Lateral view, right wrist X-ray, 12.5y M, presentation radiograph, acquired on Siemens, 421 by 1236 pixels: 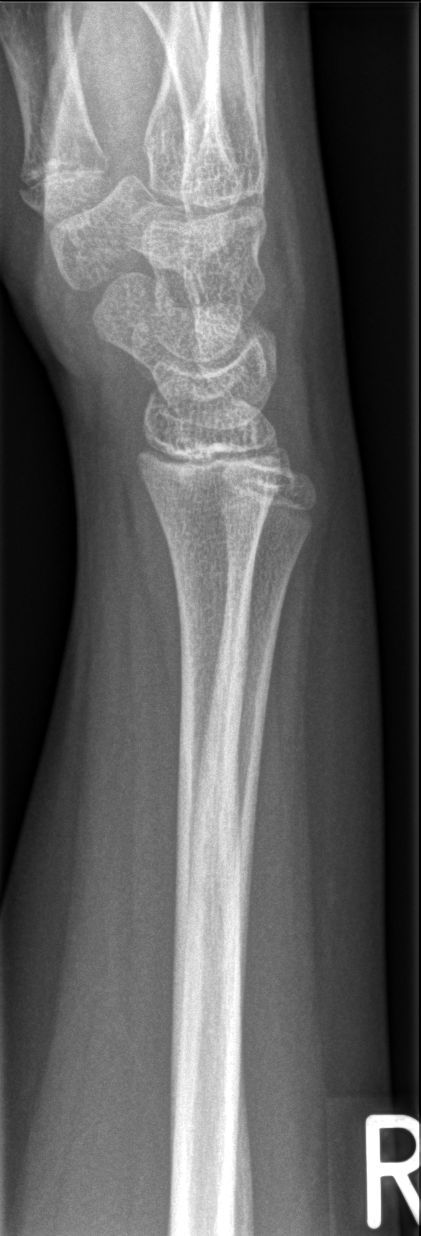

FINDINGS — Fx identified at bbox(151, 463, 285, 541).